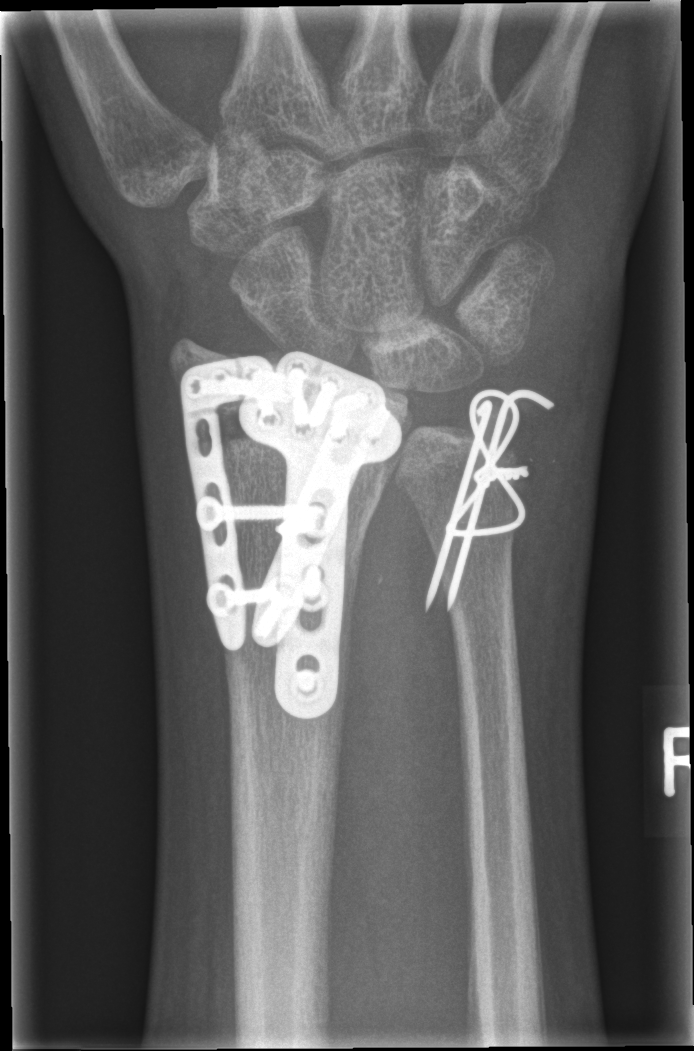

AP view | right wrist X-ray | follow-up study | detector: Siemens
{"_coords": "coordinates are [x1, y1, x2, y2] in image pixels", "metal": "2 @ 180,348,404,721 | 422,388,553,612", "fracture": "none labeled"}